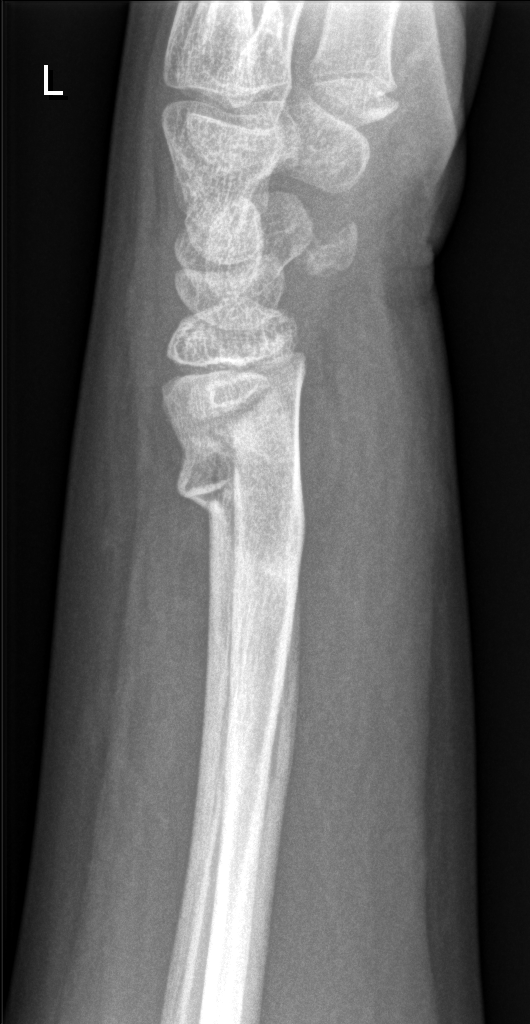 Lateral projection | left wrist radiograph | pediatric patient (male, age 13.3):
soft-tissue finding = [x1=299, y1=261, x2=458, y2=807]
bone fracture = 1 @ [x1=169, y1=422, x2=307, y2=536]
AO classification = 23-M/3.1
pronator quadratus fat-pad sign = [x1=293, y1=333, x2=378, y2=665]